Frontal view · Lt wrist plain film · 8.7-year-old female · index exam —
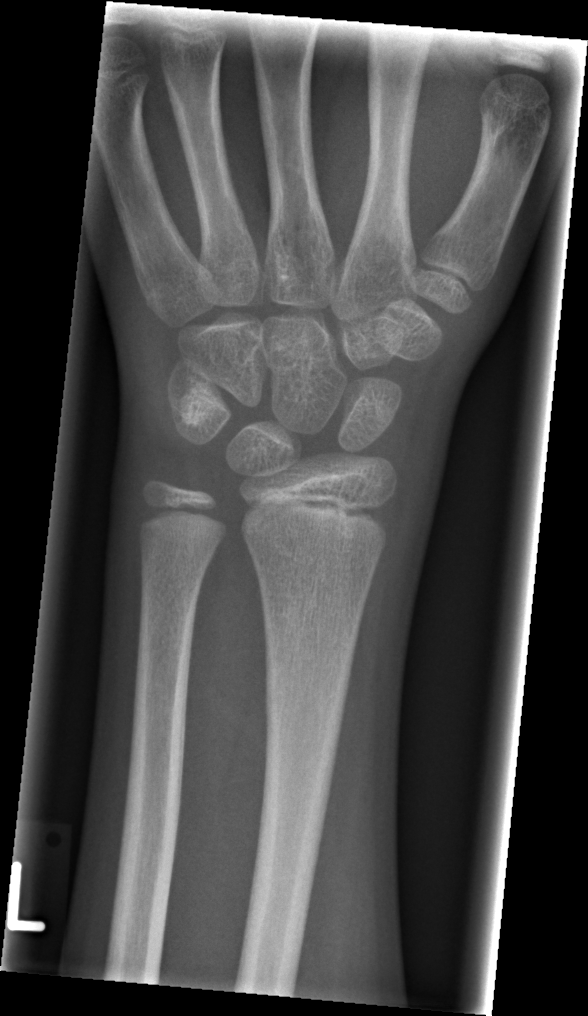

{
  "fracture": "none labeled"
}